Rt pediatric wrist radiograph, PA/AP view:
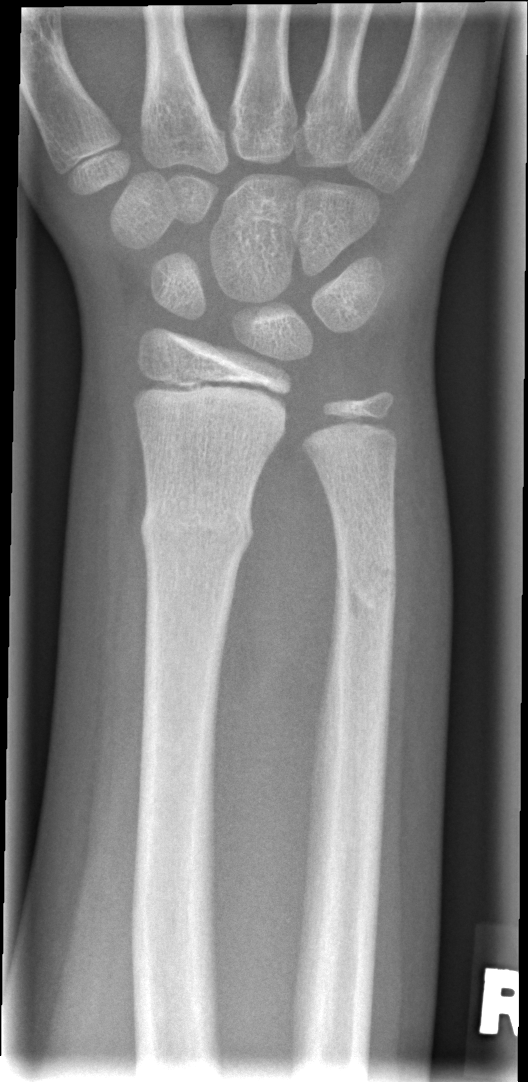

FINDINGS — Two Fx at bbox(138, 490, 258, 564) bbox(330, 549, 399, 628). Fracture classified AO/OTA 23-M/2.1.